Right plain radiograph of the wrist, PA, in cast, image 93.0 mm wide. 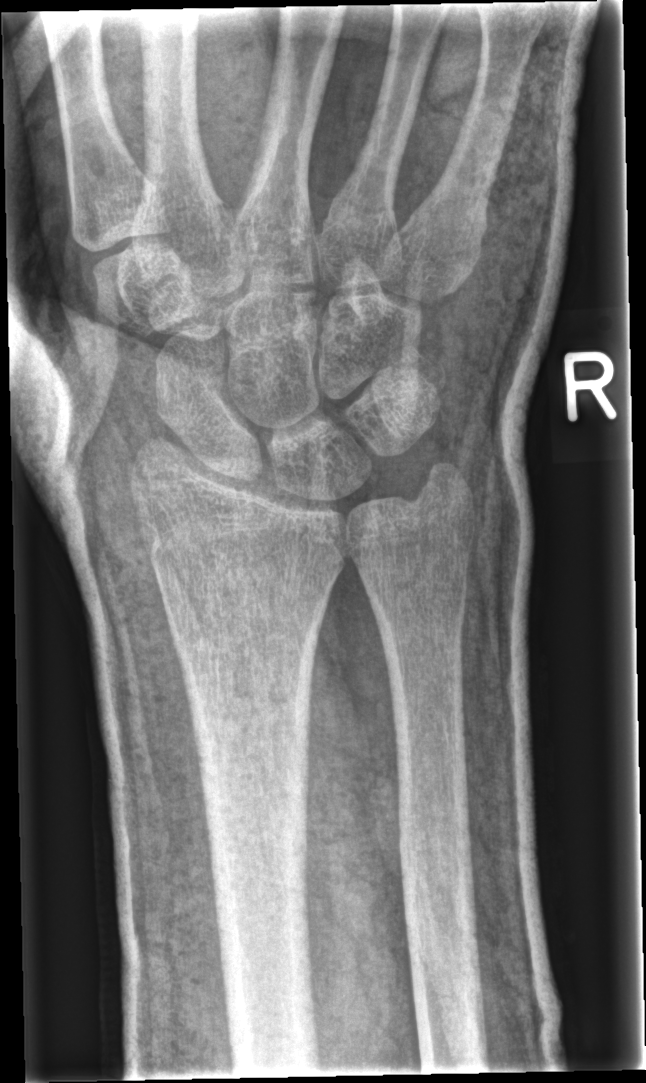

No Fx annotated.